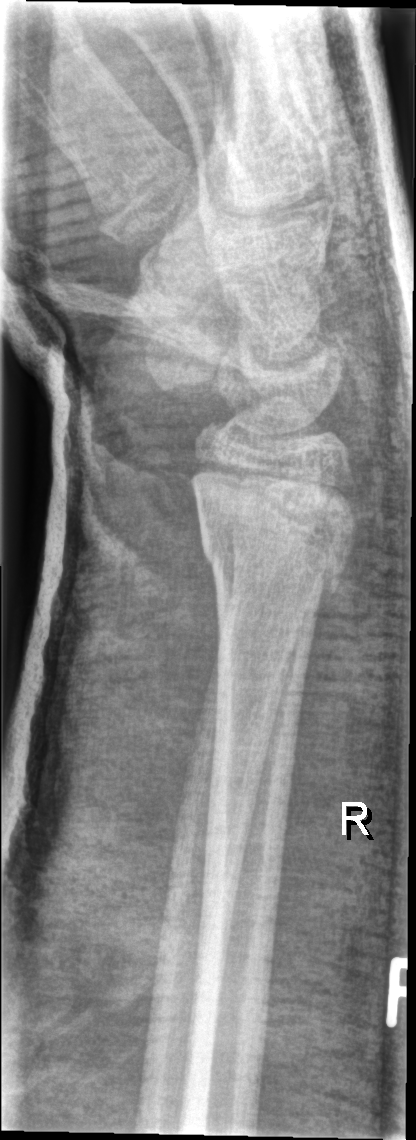
Lat | R wrist radiograph | imaged through cast | Siemens
• Bone fracture identified at <192,490>-<357,588>.
• Fracture classified AO/OTA 23r-M/3.1; 23u-E/7.